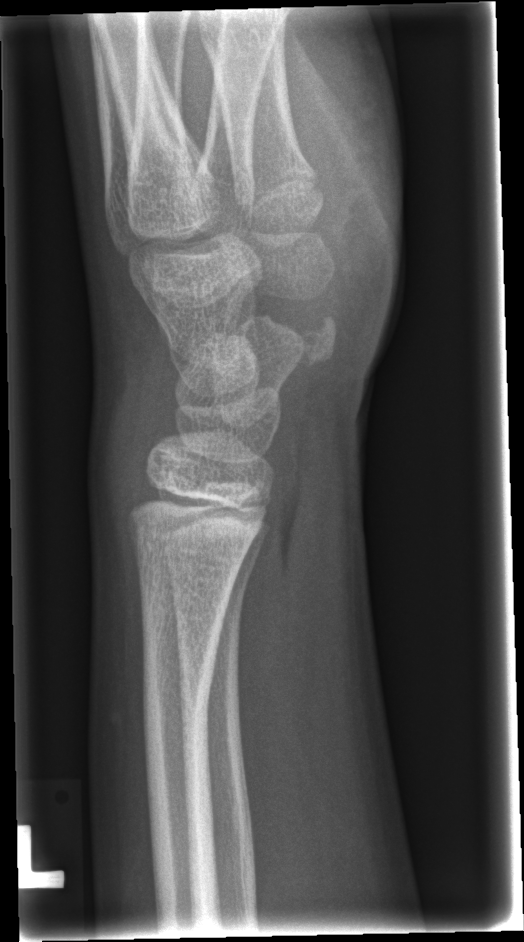

Lat projection, Lt wrist XR, 524 by 942 pixels
Fracture = 1 @ 135,668,216,756